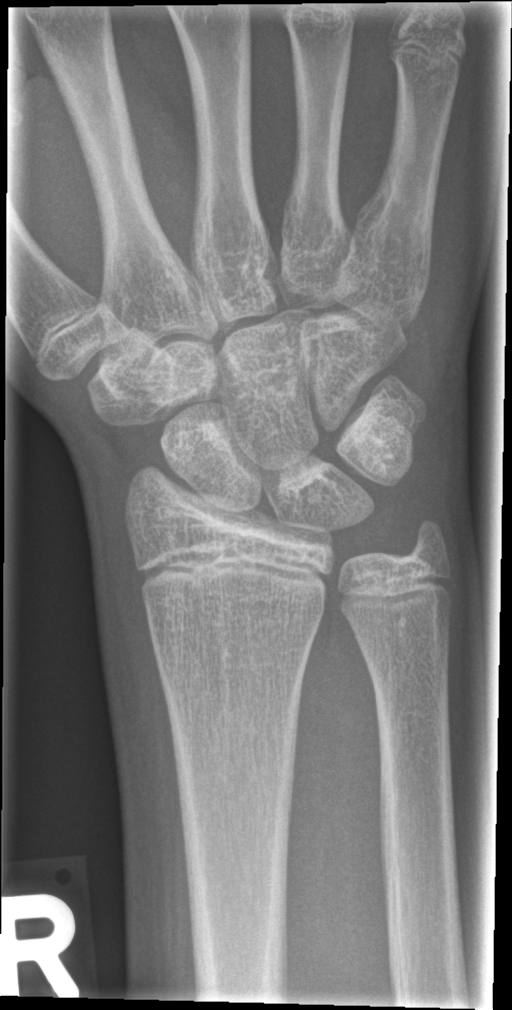 Frontal | right wrist radiograph | Siemens.
FINDINGS: Fx: none.